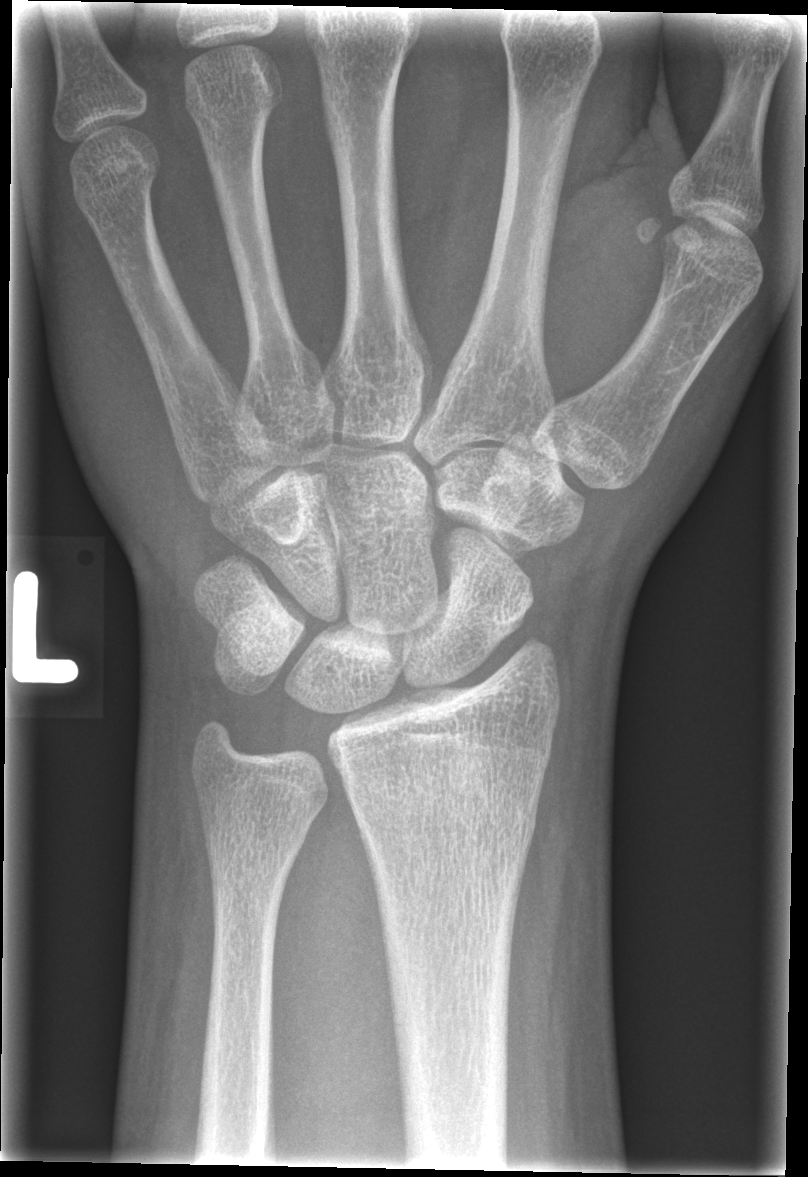
AP view · L wrist X-ray · 15.3y M —
* Fracture: 339,753,545,850.